Rt wrist radiograph | AP projection 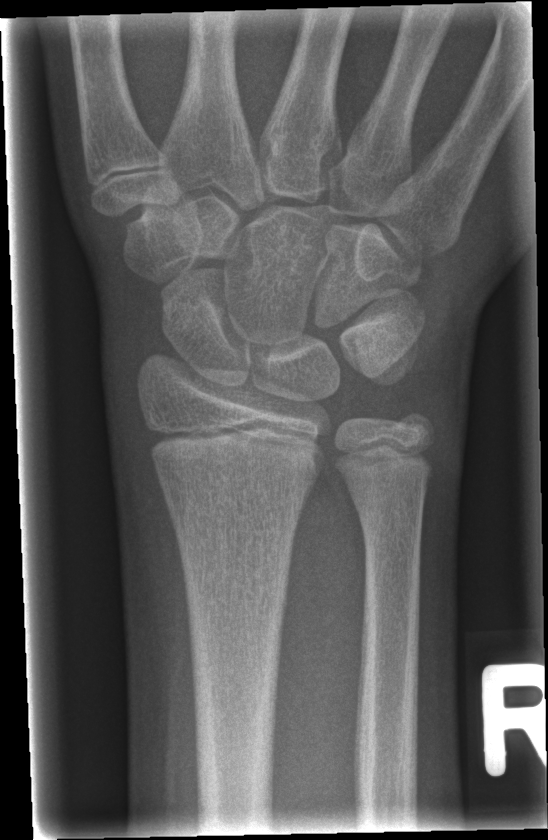
Fx = none labeled